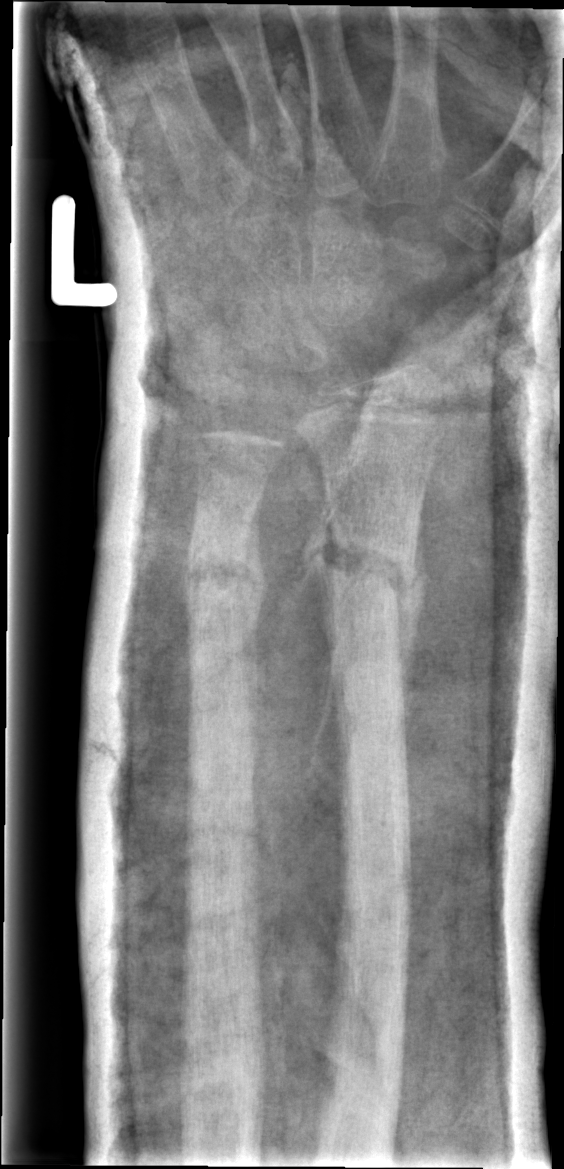

Lt wrist XR | frontal projection | male, 7 yo | cast in situ
{"fracture": "(310, 509, 427, 620) (181, 543, 264, 604)", "ao": "23-M/3.1", "periostealreaction": "3 @ (399, 541, 427, 688); (311, 508, 333, 654); (248, 503, 266, 667)"}